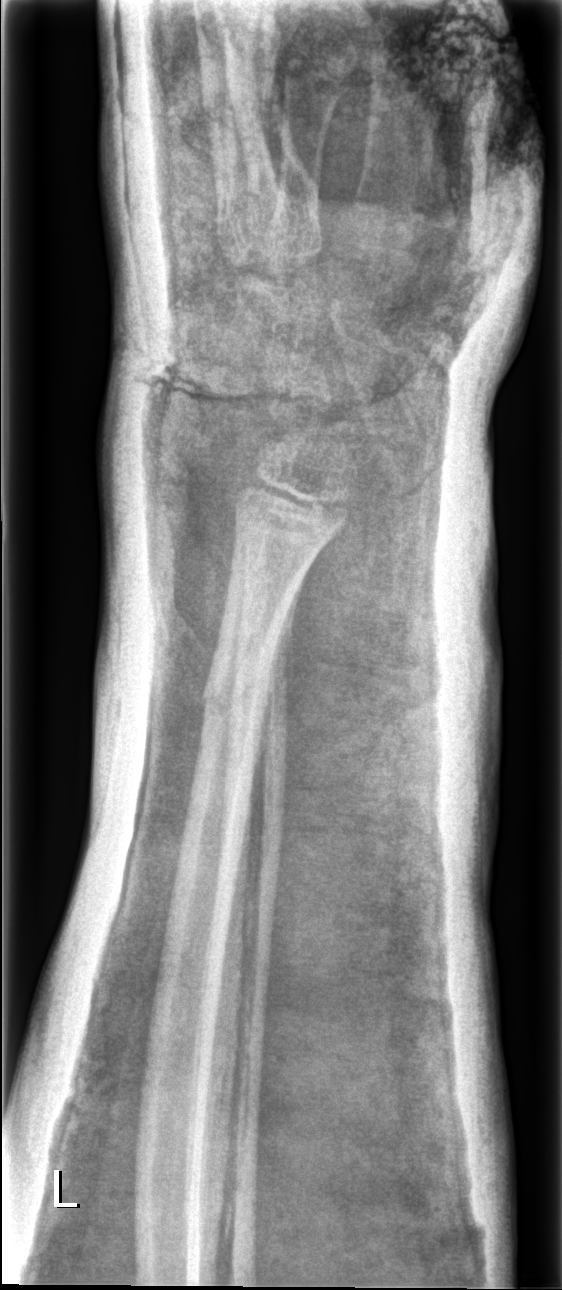
Lat, L pediatric wrist radiograph, cast present
Fx identified at [197, 658, 278, 743].
AO code 23r-M/3.1; 23u-M/2.1.